Right wrist plain film, AP projection.
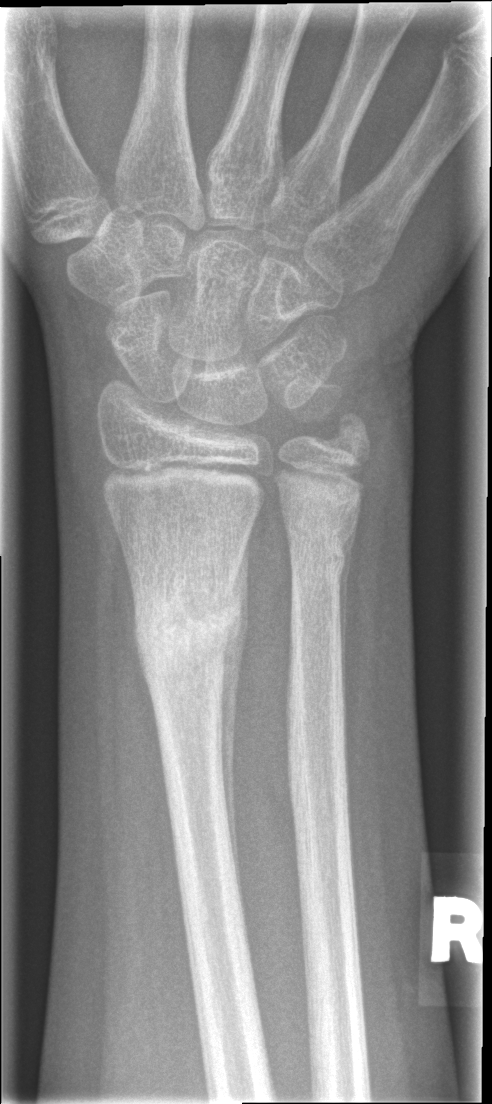
- Fx identified at (left=129, top=587, right=249, bottom=667), (left=280, top=536, right=356, bottom=587), (left=318, top=404, right=379, bottom=457).
- Osteopenia.
- Periosteal thickening — (left=219, top=524, right=251, bottom=900), (left=338, top=504, right=360, bottom=720).